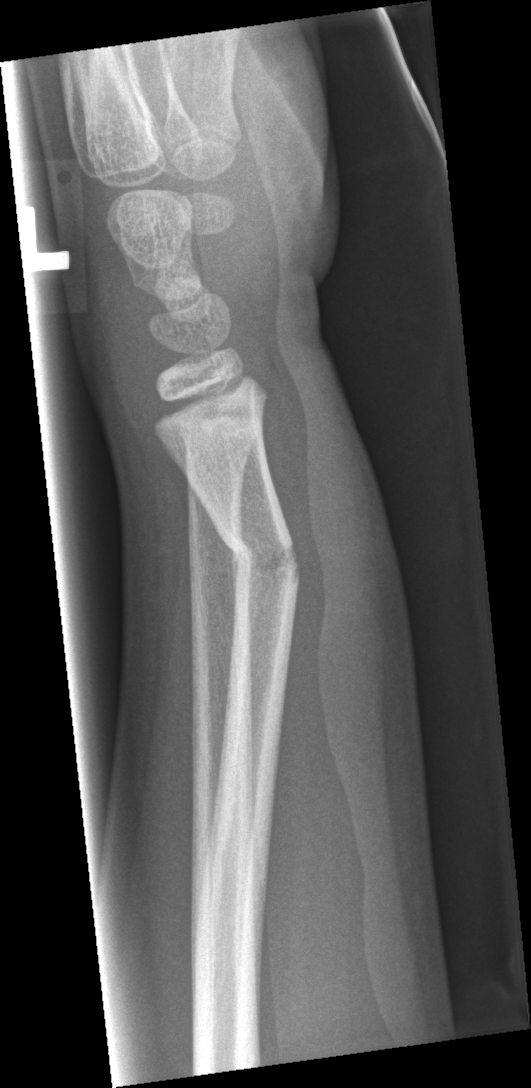

Left pediatric wrist radiograph | lat | presentation radiograph.
Findings: One bone fracture at [216, 525, 302, 593]. Fracture classified AO/OTA 23r-M/3.1.